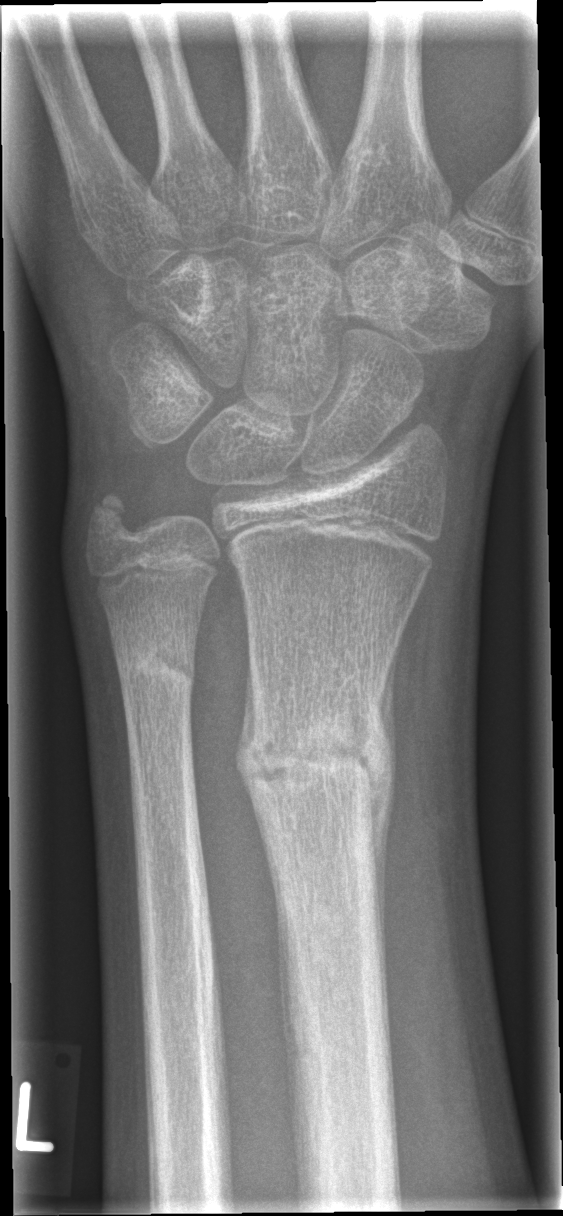
Left wrist XR · frontal view · male, 14.8 yo · follow-up study.
Bone fracture: 3 @ <238,699>-<399,819>; <110,631>-<199,704>; <83,483>-<140,546>
Periosteal thickening: 2 @ <371,624>-<406,981>; <233,644>-<259,814>